L pediatric wrist radiograph · PA view · follow-up study · cast in situ. 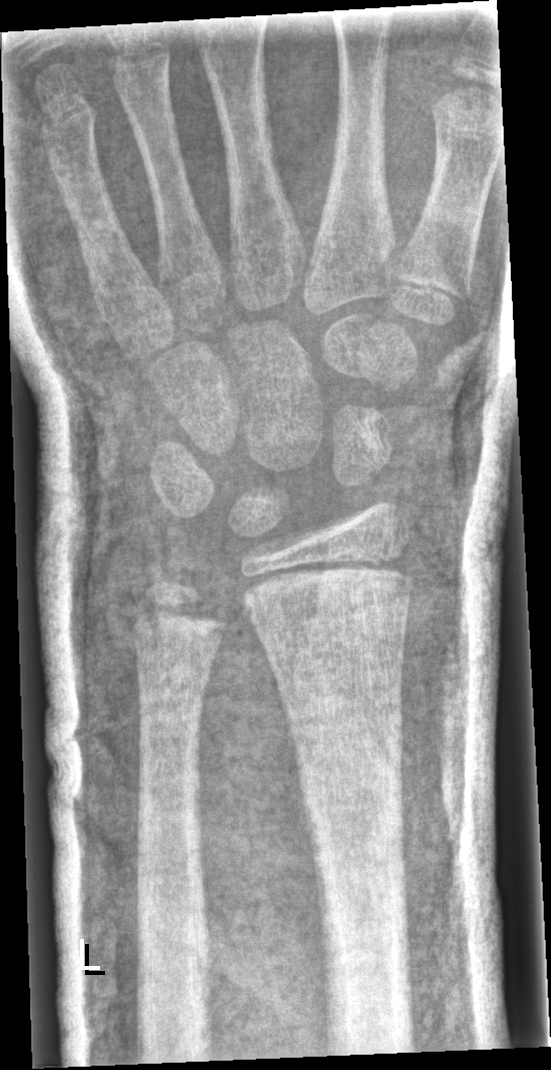

* AO code 23r-M/3.1; 23u-M/2.1.
* Fracture present but not clearly seen in this view.